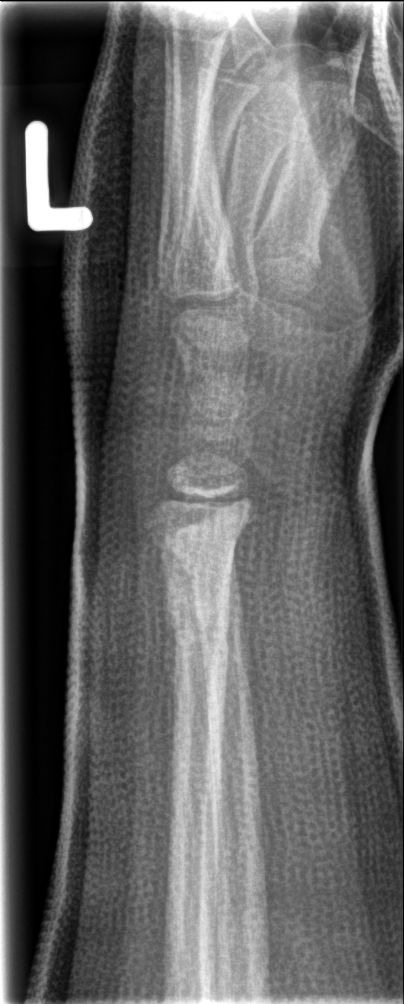
Lt plain radiograph of the wrist · lat projection · imaged through cast · 404 by 1004 pixels —
AO code = 23r-M/3.1; 23u-M/2.1
fracture = 1 @ [164, 599, 242, 691]